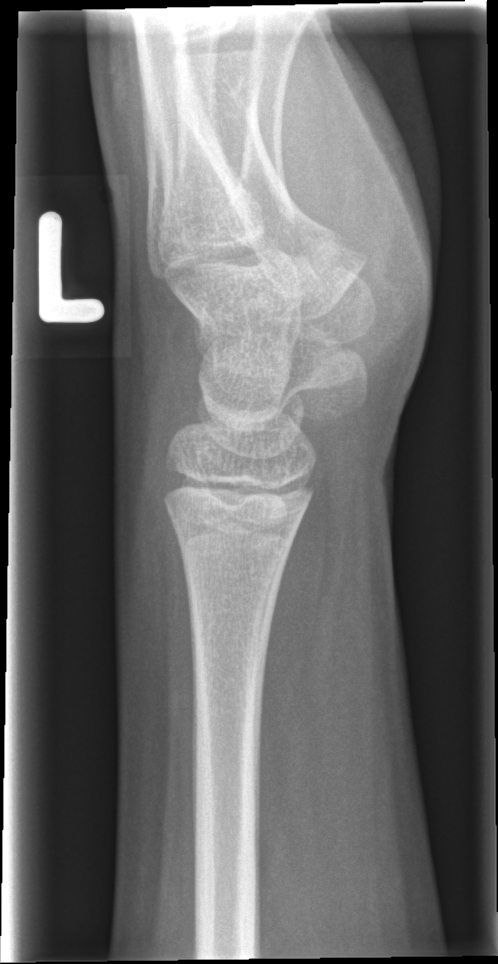 Lat projection | L wrist plain film | 12.7-year-old boy | image width 71.7 mm.
No fracture bounding box.